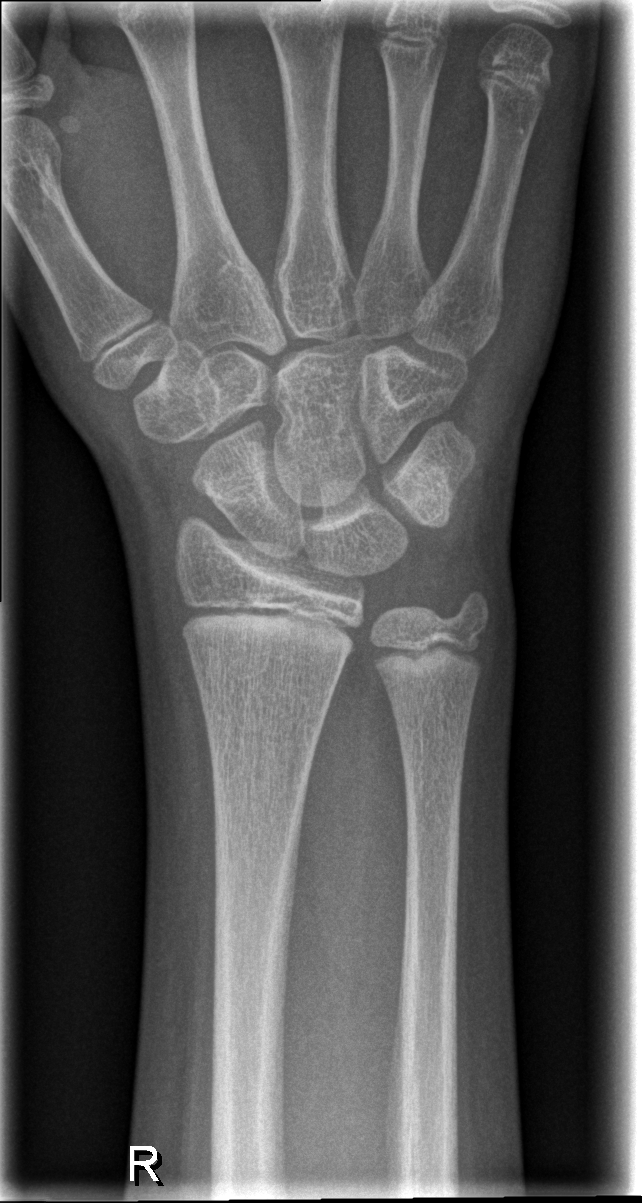

Right wrist pediatric wrist radiograph, AP projection, 12.7y M.
No fracture bounding box.